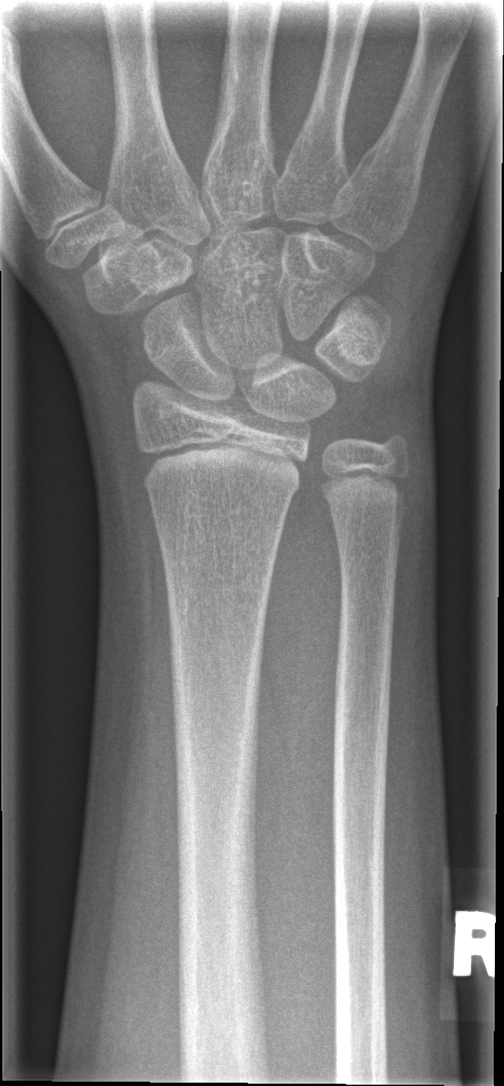

Right wrist XR · frontal projection:
FINDINGS — No fracture labeled.